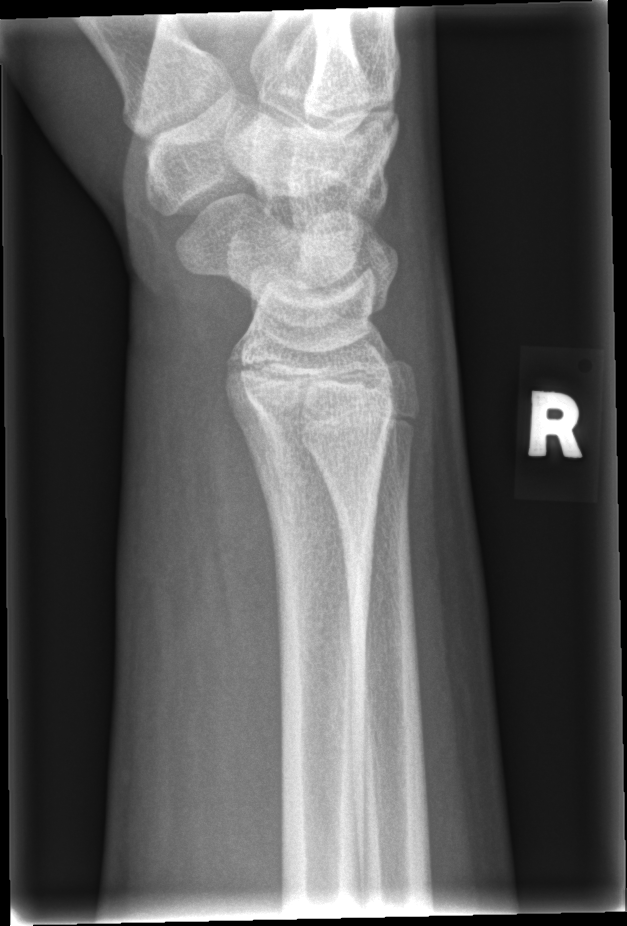

Right wrist plain film; lateral:
Fracture: none labeled.